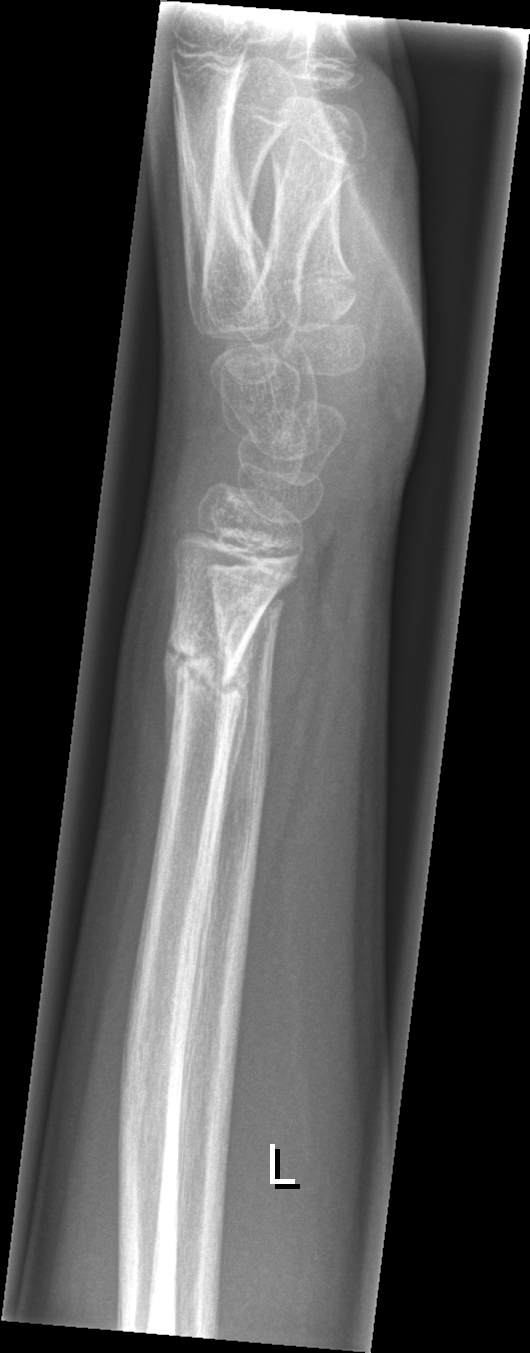
Lateral · left pediatric wrist radiograph · 10.4y M · acquired on Siemens:
AO/OTA classification: 23-M/3.1. Bone fracture identified at <156,622>-<255,730>; <211,581>-<291,630>. Osteopenia. Periosteal thickening identified at <222,621>-<259,840>; <162,604>-<179,799>.